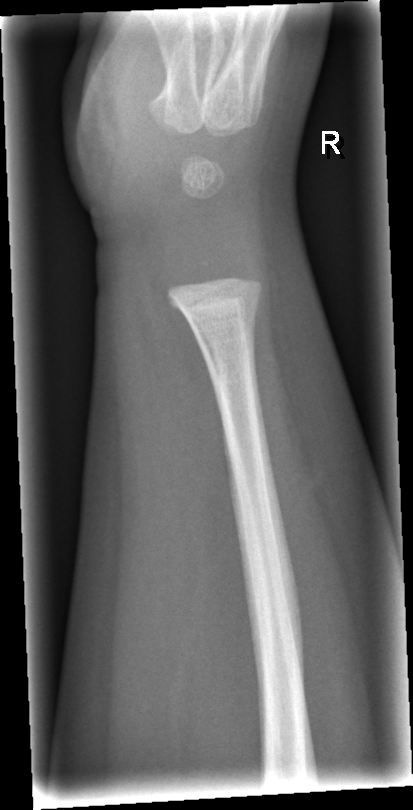

Right wrist radiograph; lateral view; age 3 y, male.
# pixel coordinates, top-left origin, xyxy
fracture: [x1=178, y1=289, x2=263, y2=342]